PA/AP, left wrist XR, initial study.
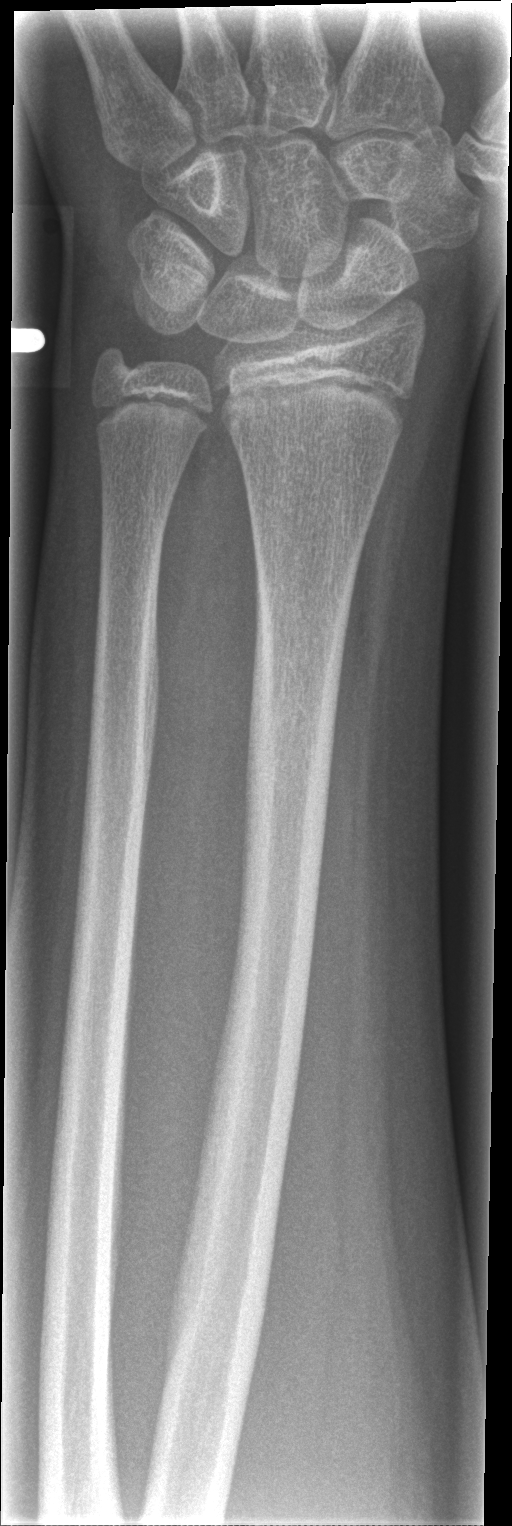
Findings: No fracture bounding box.